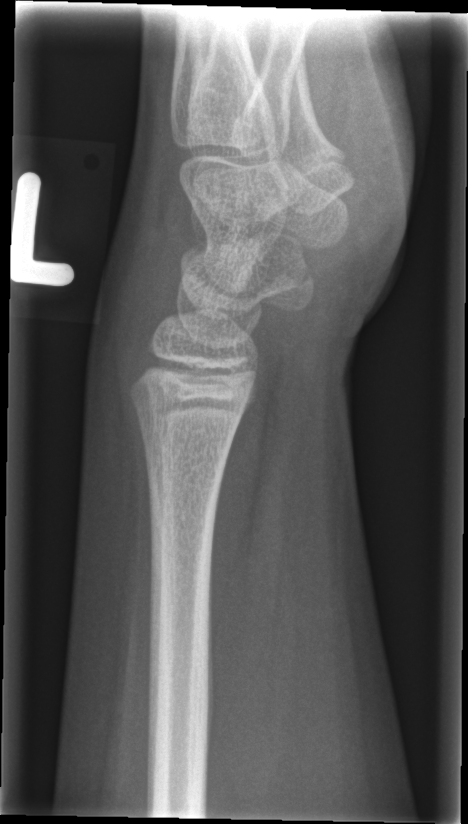
Lat view · Lt plain radiograph of the wrist · female, 10.4 yo · index exam —
{
  "fracture": "none labeled"
}